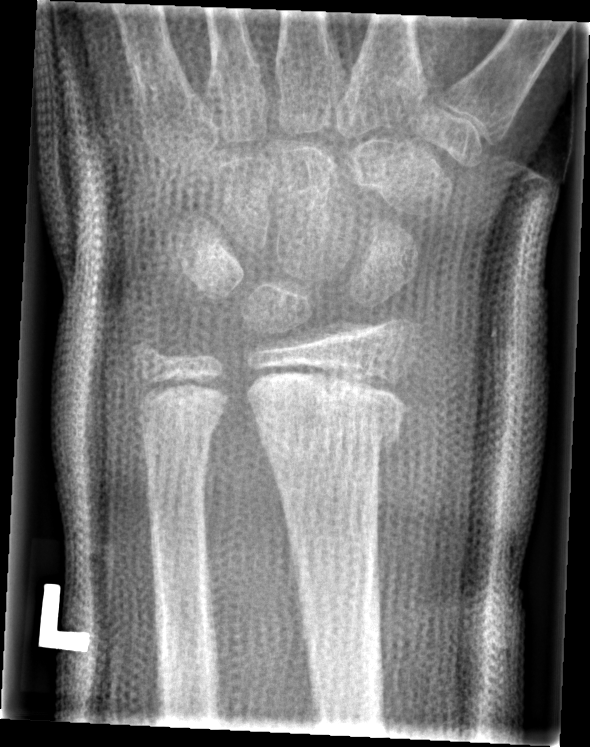
Posteroanterior; Lt wrist X-ray; cast in situ; acquired on Siemens:
{"_coords": "coordinates are [x1, y1, x2, y2] in image pixels", "fracture": "2 @ [x1=245, y1=384, x2=417, y2=460] [x1=134, y1=401, x2=232, y2=469]"}